Right pediatric wrist radiograph · lateral · pediatric patient (boy, age 15.3).
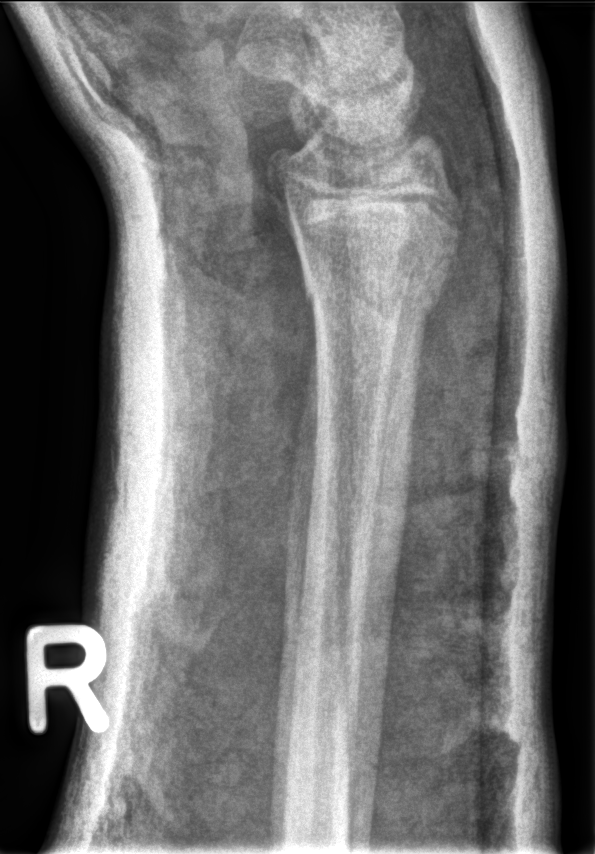

• AO/OTA classification: 23r-M/3.1; 23u-E/7.
• Fx: [296, 230, 461, 328].